Lateral; Rt wrist X-ray.

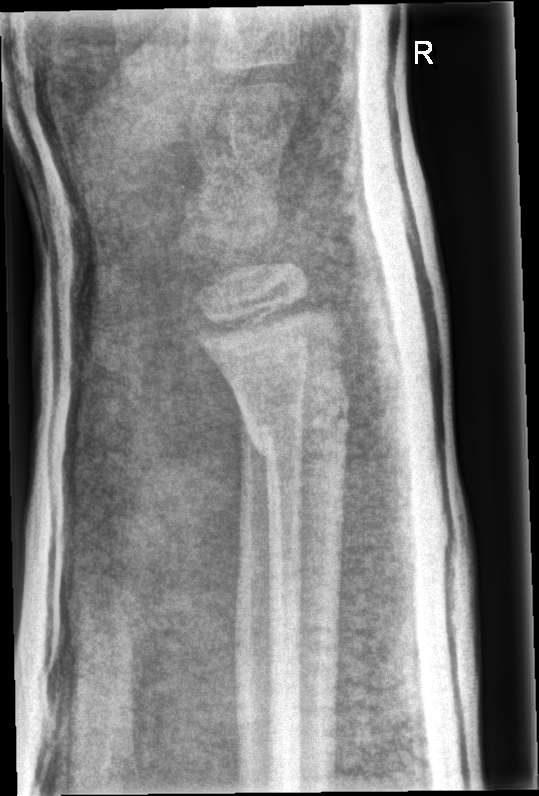
FINDINGS: Fracture: 253,390,353,474.